AP view · Lt wrist radiograph · 6.4-year-old boy
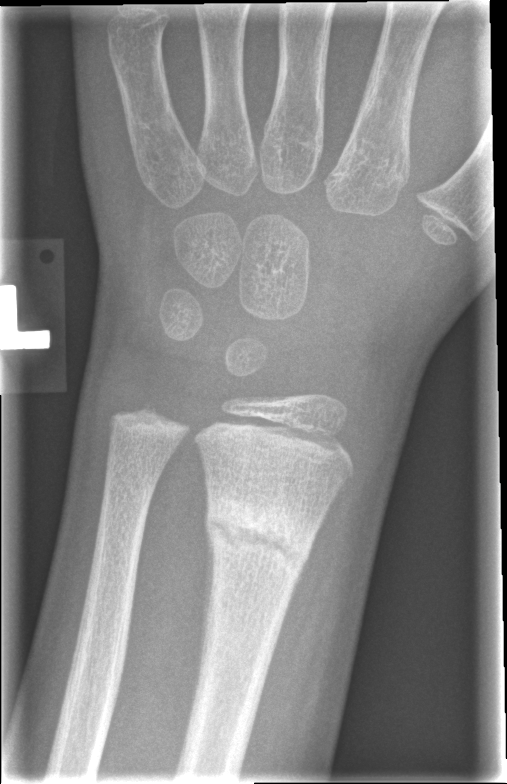
One fracture at (201, 493, 314, 580). Periosteal thickening — (197, 535, 214, 690).